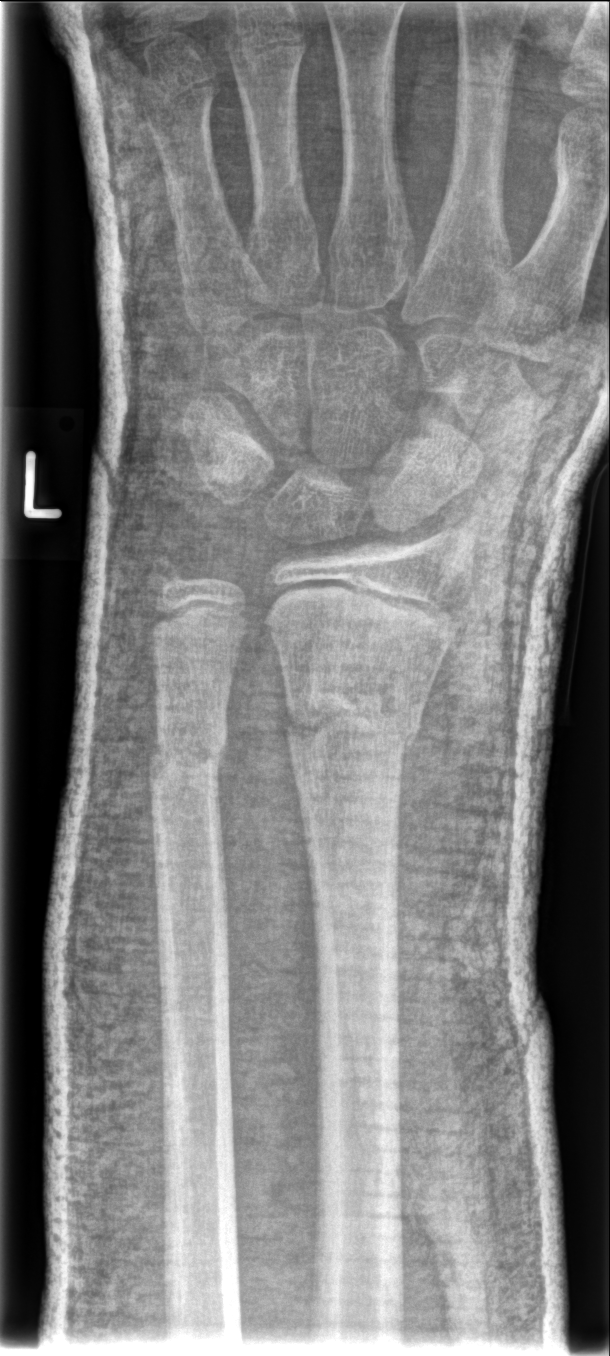
Left wrist XR, frontal view, age 12.7 y, boy, 610x1356:
Fracture identified at bbox(283, 656, 425, 757) bbox(146, 725, 230, 781). Fracture classified AO/OTA 23-M/3.1.